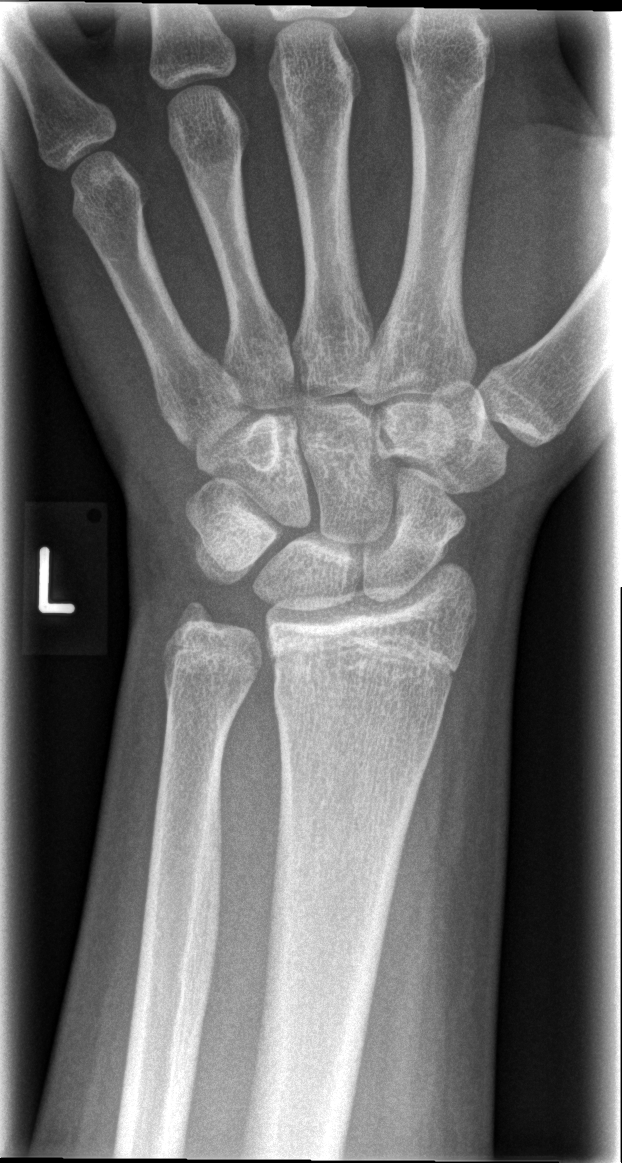

Left wrist plain film · PA/AP view · 14.6-year-old girl
No fracture bounding box.